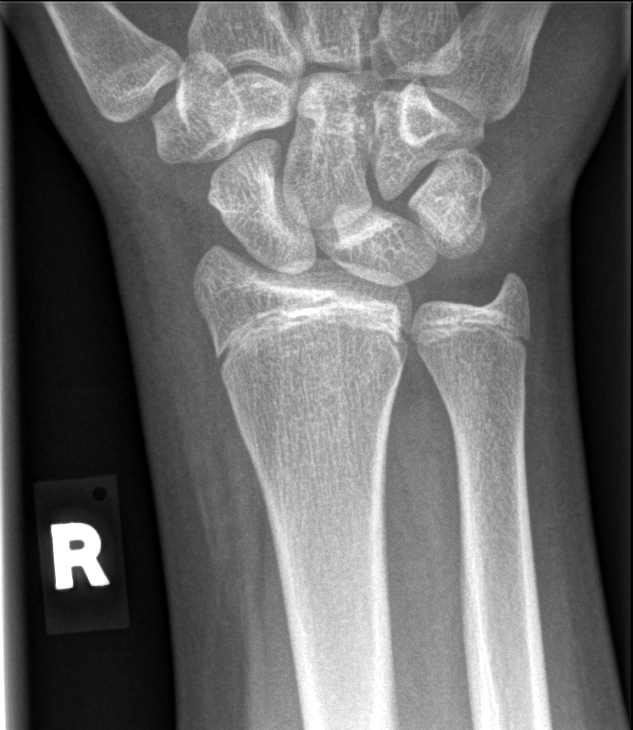

Frontal view; right wrist X-ray; age 13.5 y, girl —
Fx = none labeled